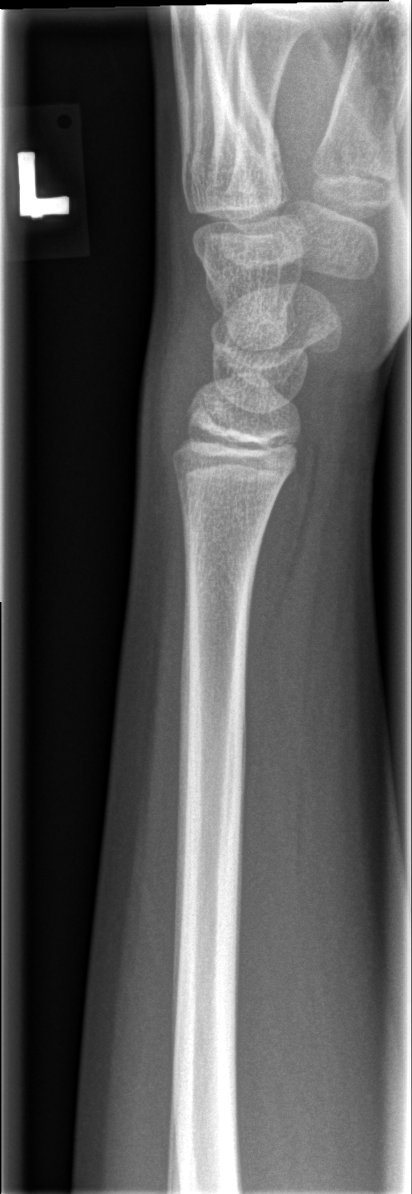
Left wrist pediatric wrist radiograph | lat view | 9.9-year-old girl | presentation radiograph.
Fracture = none labeled